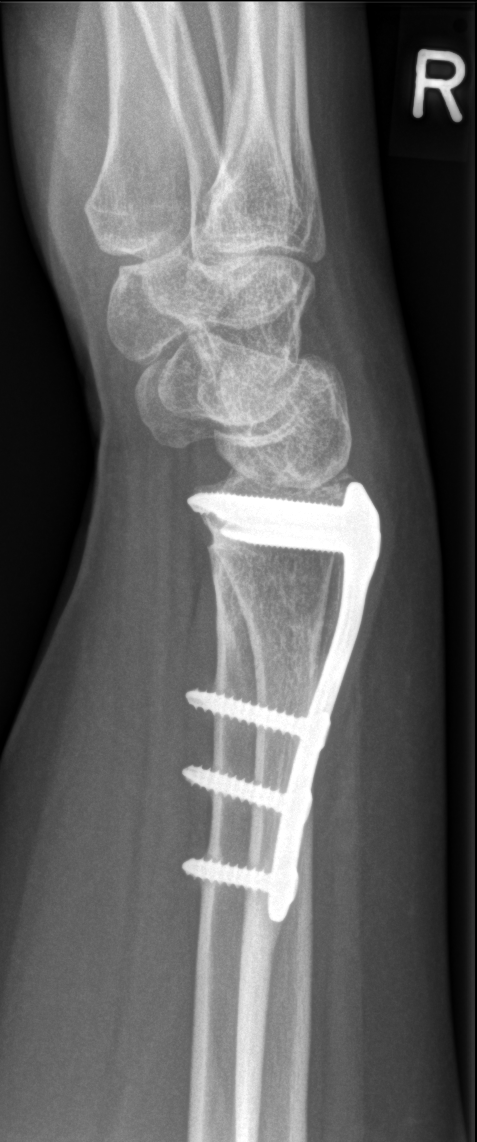 Rt wrist plain film, lateral, acquired on Siemens.
Findings: (pixel coordinates, top-left origin, xyxy) Decreased bone density (osteopenia). Metallic hardware identified at bbox(183, 484, 382, 925). Bone fracture — bbox(209, 600, 330, 676). Fracture classified AO/OTA 23r-M/3.1; 23u-E/7.